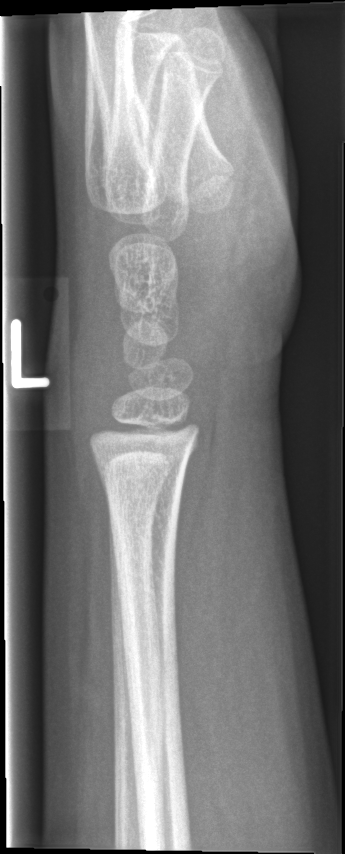

Left pediatric wrist radiograph; lateral projection; presentation radiograph.
Fracture = none labeled